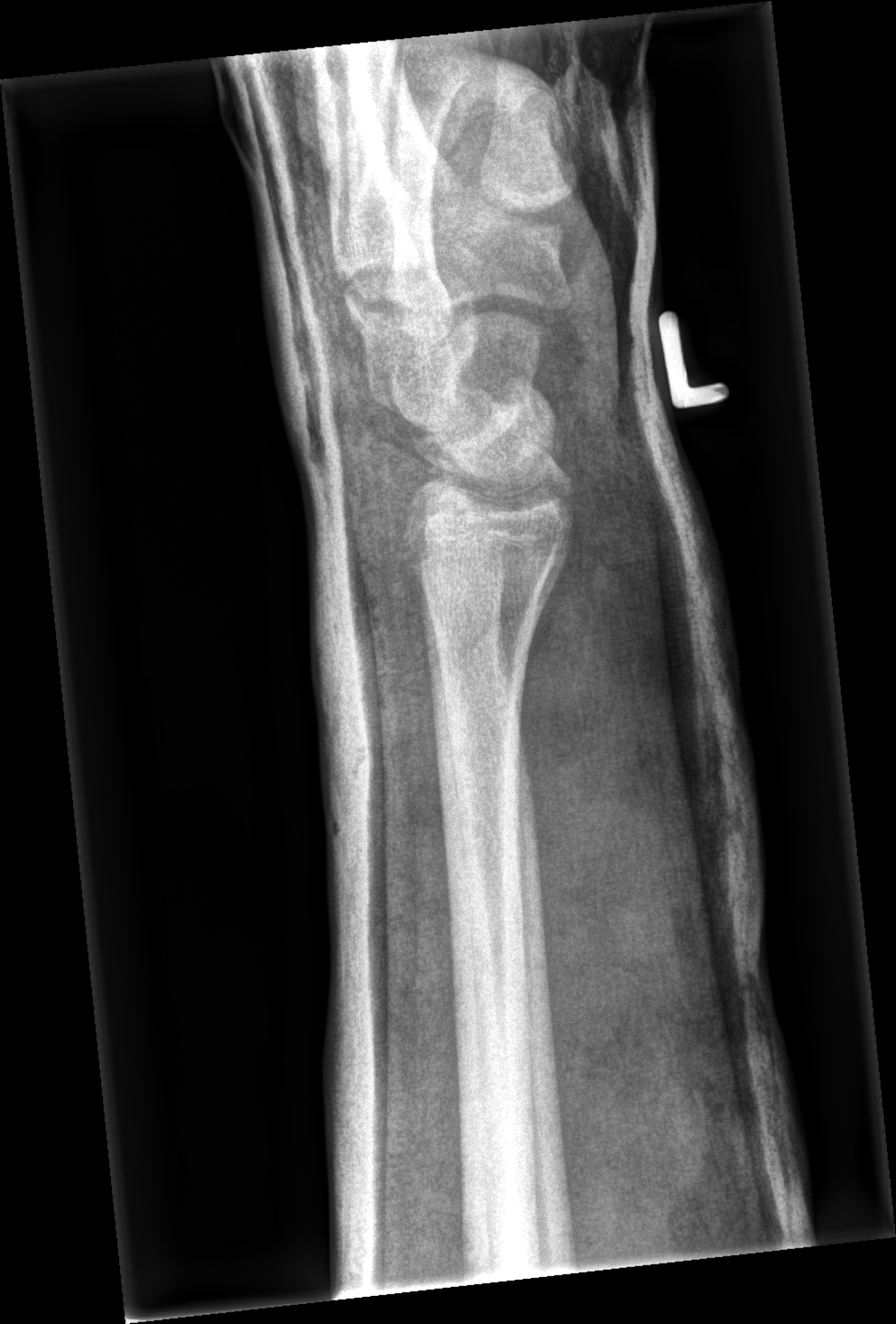

Lt wrist radiograph; lat; boy, 16.7 yo; subsequent exam; imaged through cast; detector: Siemens.
* AO code 23r-E/7.
* Fracture present but not clearly seen in this view.